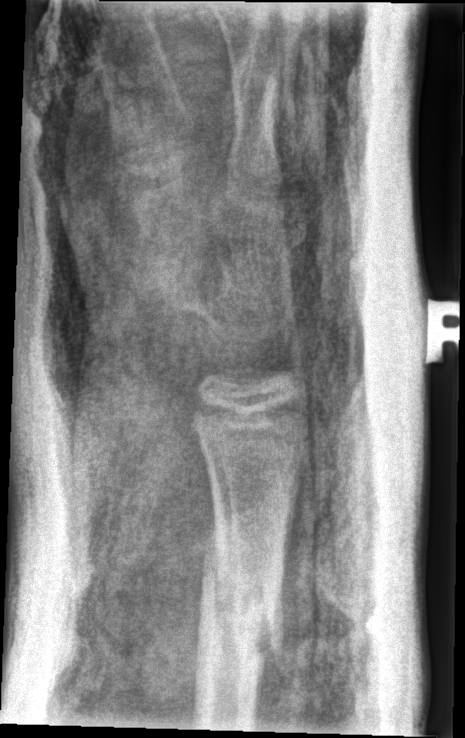
Lateral view, R wrist X-ray, girl, 9.9 yo, cast in situ, image width 67.0 mm —
Bounding boxes in image-pixel xyxy. Bone fracture: 193 526 291 674.